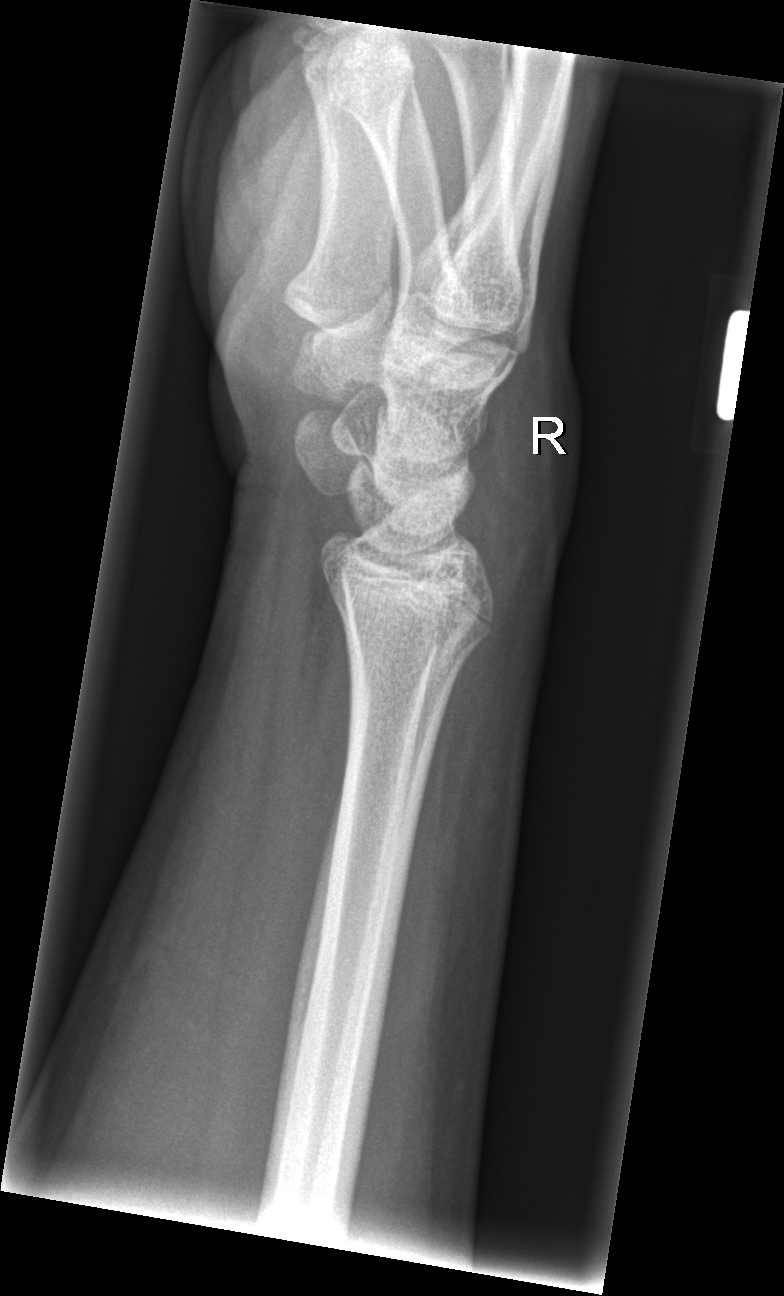 Lateral view; Rt wrist plain film; male, 16.7 yo; image size 784x1296 —
Boxes as x1,y1,x2,y2 (top-left / bottom-right, pixel units).
AO code 23r-M/2.1.
Bone fracture identified at <329,594>-<494,672>.